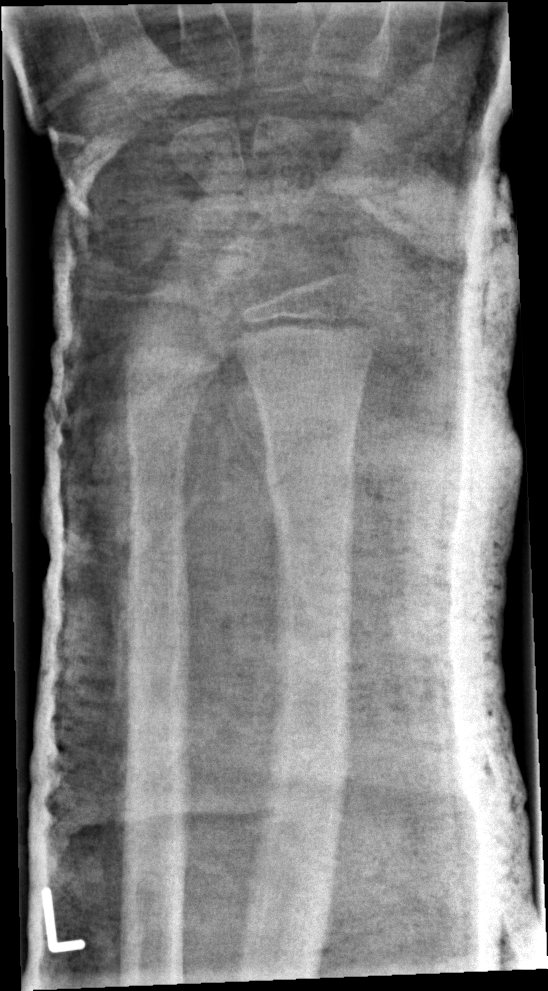 Posteroanterior projection | L wrist XR | pediatric patient (boy, age 5.1) | subsequent exam —
* Bone fracture identified at 257 453 360 515 | 121 405 194 467.